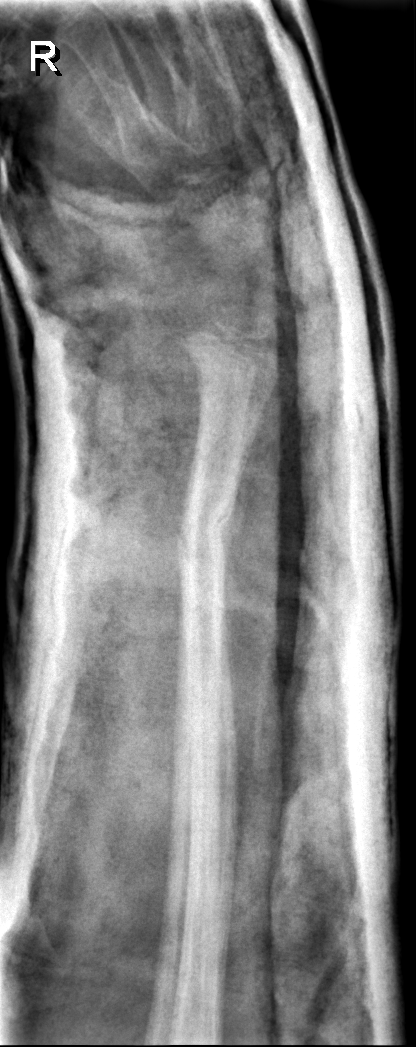 Lat view | Rt wrist radiograph | boy, 4.6 yo | follow-up study —
Fx identified at (174, 486, 244, 575).